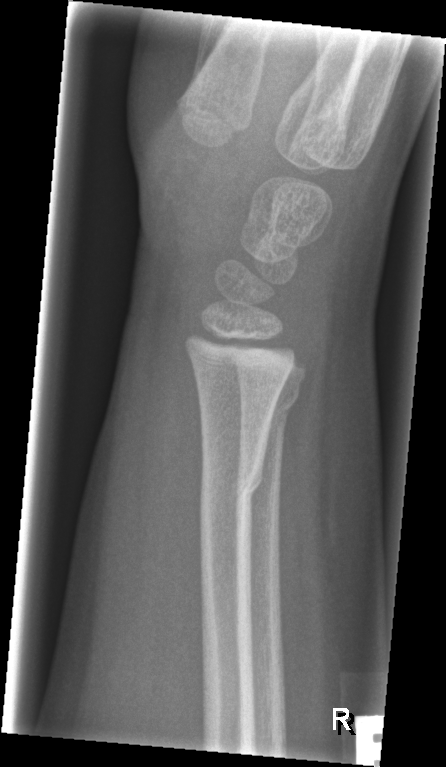

Lateral view, right wrist plain radiograph of the wrist
FINDINGS — AO code 23-M/2.1. Bone fractures — 195 444 270 514 | 240 381 308 423.